Rt pediatric wrist radiograph; frontal view; boy, 17 yo; Siemens; 678x1084 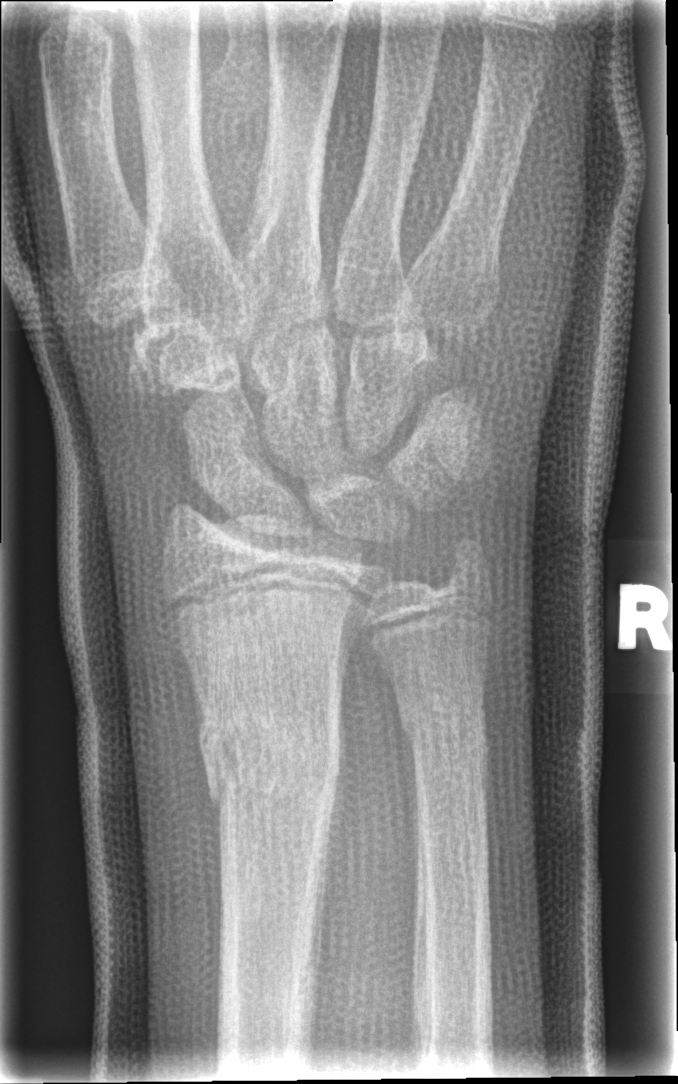 fracture: 2 @ (197, 706, 353, 832); (400, 701, 500, 794)
ao: 23-M/3.1